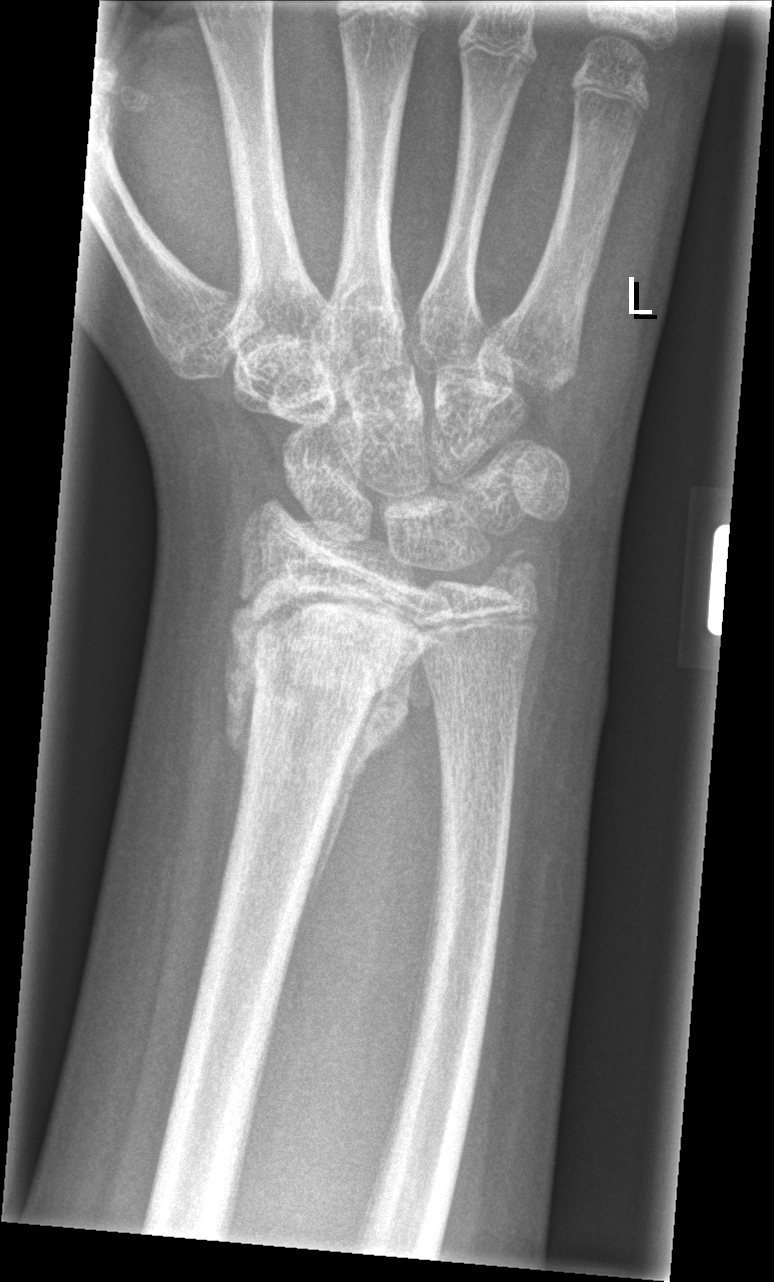 Left wrist plain radiograph of the wrist; follow-up; image size 774x1282.
(coordinates are [x1, y1, x2, y2] in image pixels)
periosteal reaction: 3 @ [x1=300, y1=652, x2=424, y2=927]; [x1=220, y1=599, x2=261, y2=823]; [x1=410, y1=641, x2=436, y2=706]
Fx: [x1=244, y1=585, x2=435, y2=726] [x1=484, y1=548, x2=553, y2=616]